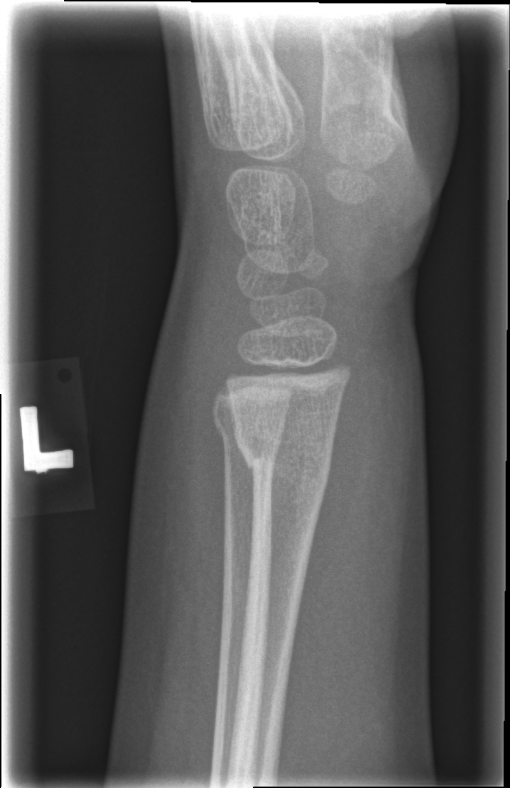
Left plain radiograph of the wrist, lat, male, 5.2 yo, Siemens, image width 73.4 mm, 510x788 —
Soft-tissue swelling: 1 @ <122,286>-<240,655>
Fracture: <229,412>-<335,501>, <207,398>-<289,468>